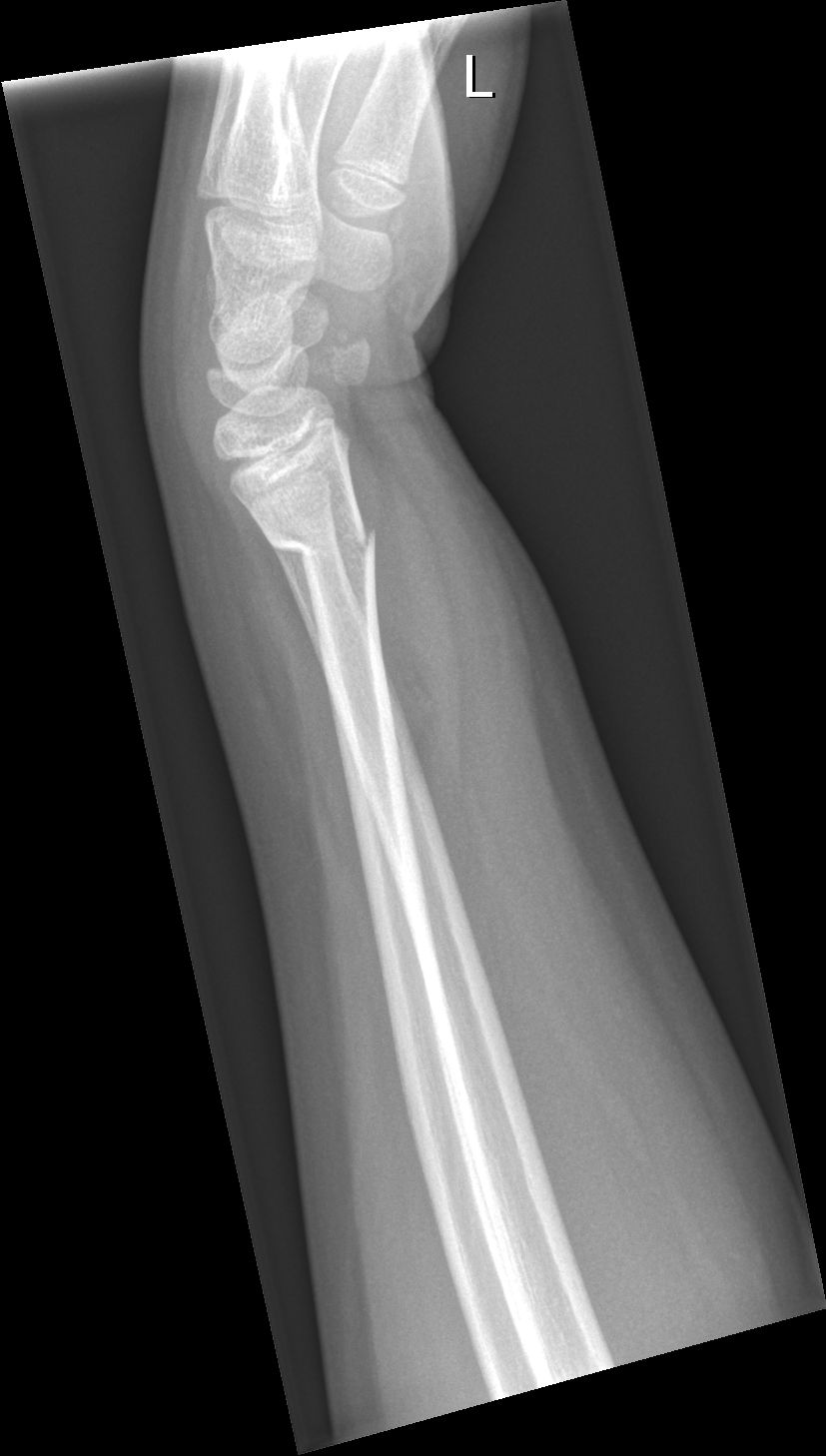
Left wrist X-ray, lateral view, male, 13.9 yo:
FINDINGS — Positive pronator fat-pad sign — <344,419>-<474,852>. Fracture — <262,522>-<380,574>.